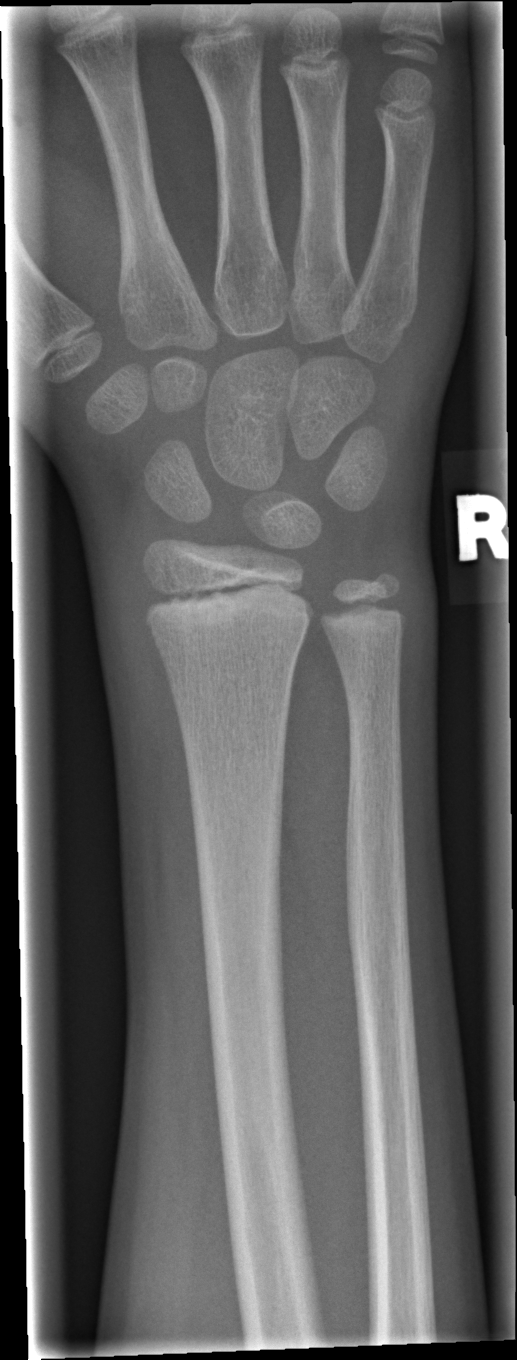
PA/AP projection · right pediatric wrist radiograph · male, 9.9 yo · 517 by 1360 pixels
FINDINGS — No fracture annotation.